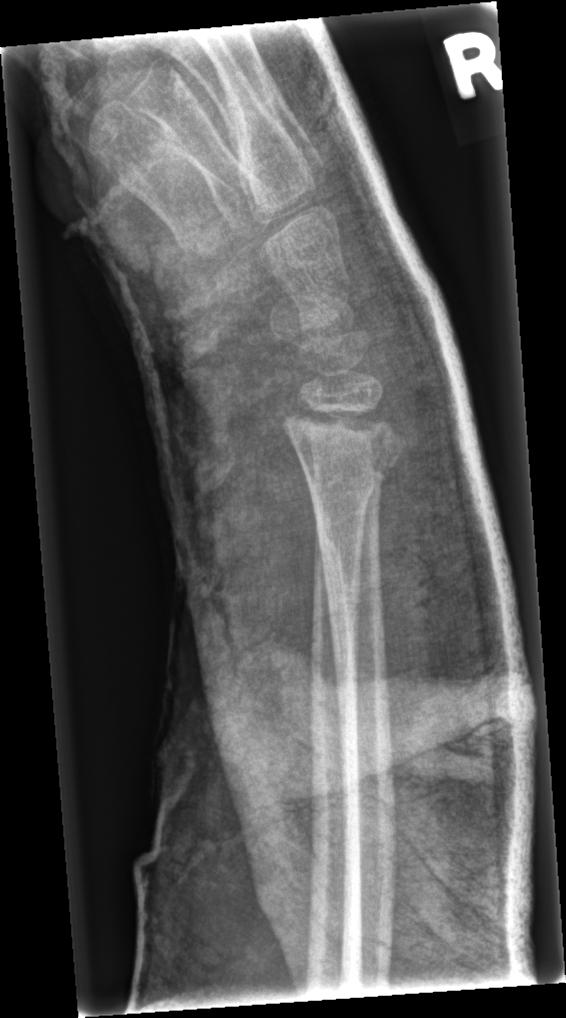

Lat view · R wrist X-ray · female, 6.3 yo
FINDINGS — Fx: 273 395 409 496. AO code 23r-E/2.1; 23u-M/2.1.